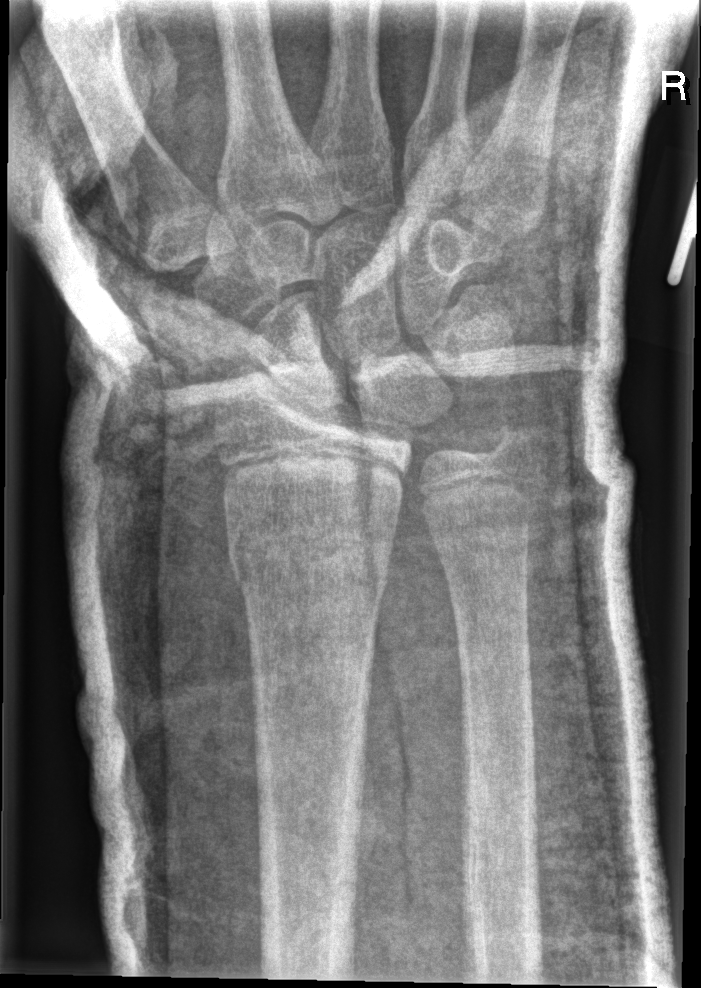

PA view | Rt plain radiograph of the wrist | pediatric patient (girl, age 12.9) | in cast | detector: Siemens | 701x988.
FINDINGS: Bone fracture: [225, 506, 397, 598] [480, 406, 542, 476].